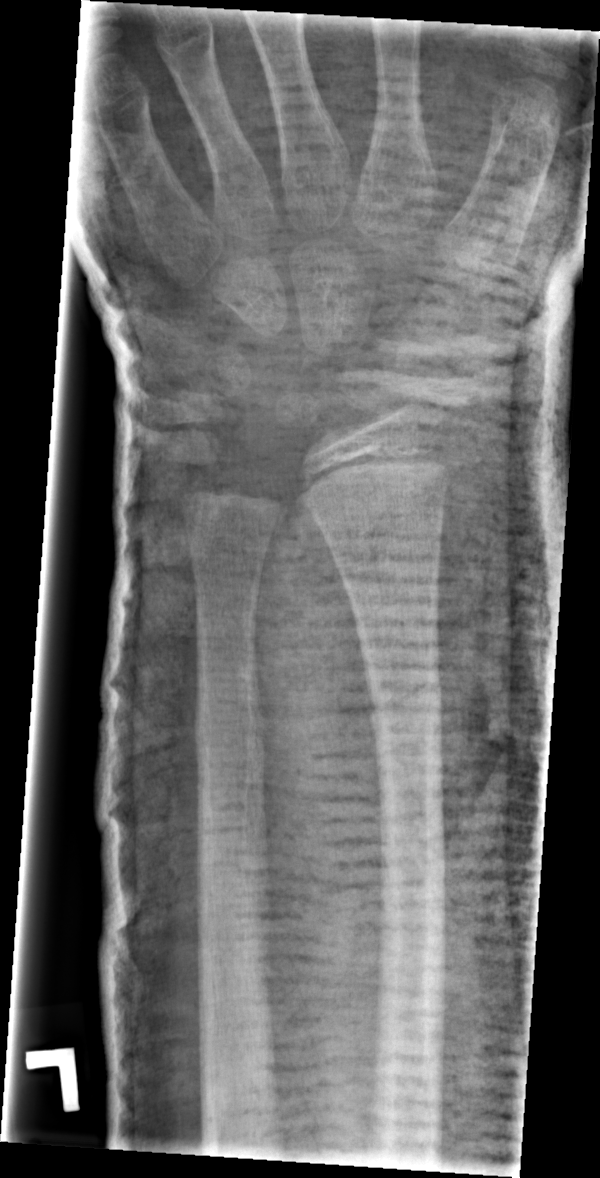

Lt pediatric wrist radiograph, AP view, boy, 7.9 yo, cast in situ
AO code 22r-D/2.1. Bone fracture identified at bbox(362, 659, 446, 739).